Posteroanterior projection, Lt pediatric wrist radiograph, age 9.4 y, female, cast in situ, acquired on Siemens, 546 by 972 pixels:
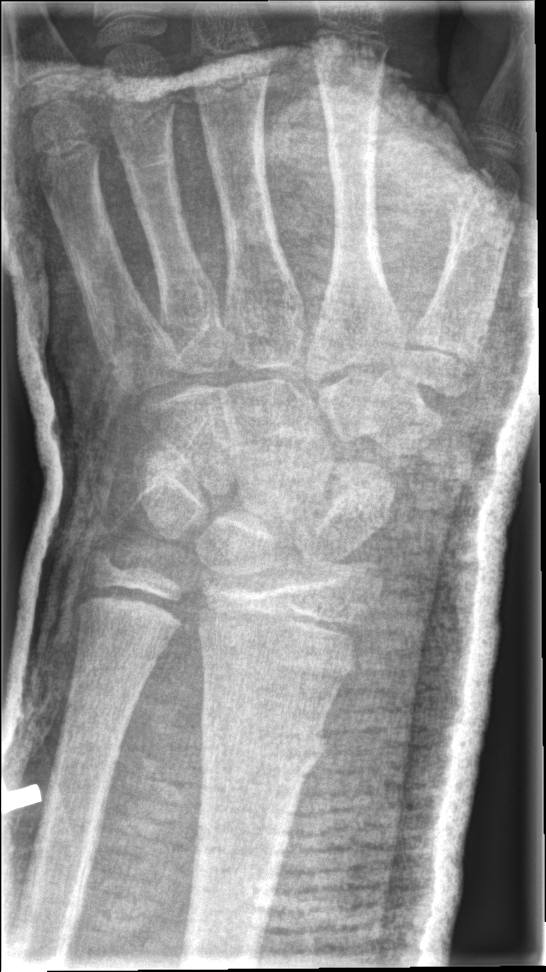 FINDINGS: (coordinates are [x1, y1, x2, y2] in image pixels) Fracture classified AO/OTA 23r-M/2.1. Bone fracture — (195, 694, 332, 788).